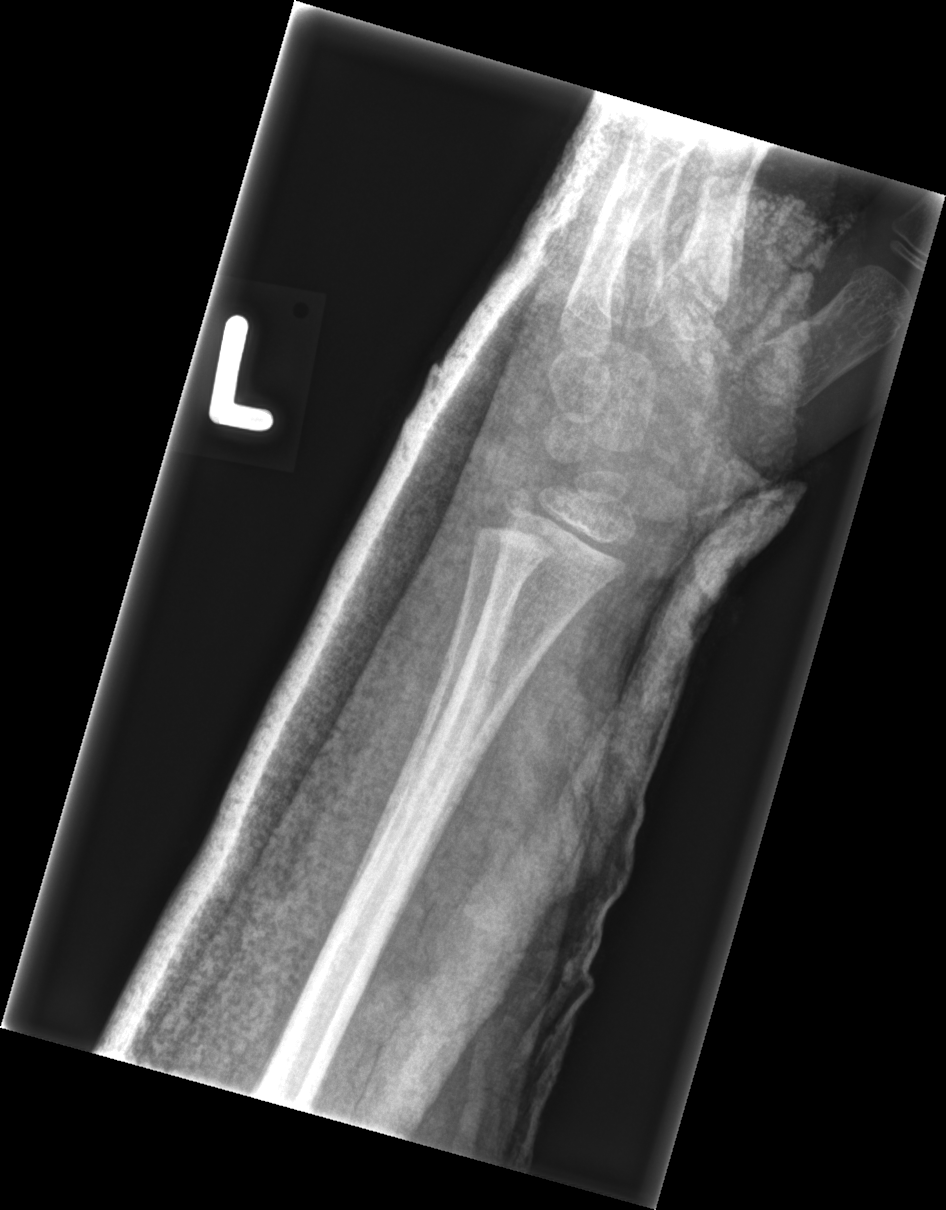
Lat · Lt pediatric wrist radiograph · pediatric patient (boy, age 7.3).
(boxes as x1,y1,x2,y2 (top-left / bottom-right, pixel units))
AO classification = 22r-D/1; 23u-M/3.1
fracture = 1 @ [x1=435, y1=643, x2=505, y2=706]